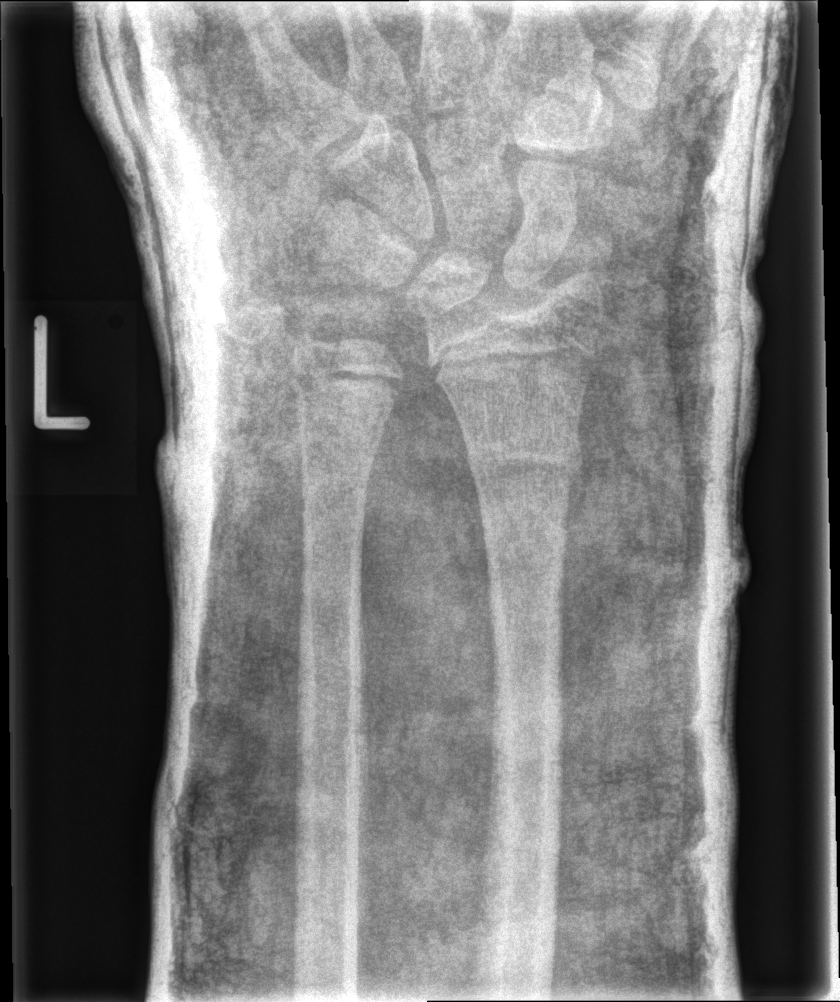
Posteroanterior projection · left wrist X-ray · female, 11.5 yo · cast in situ
Fx identified at 460,431,588,498.